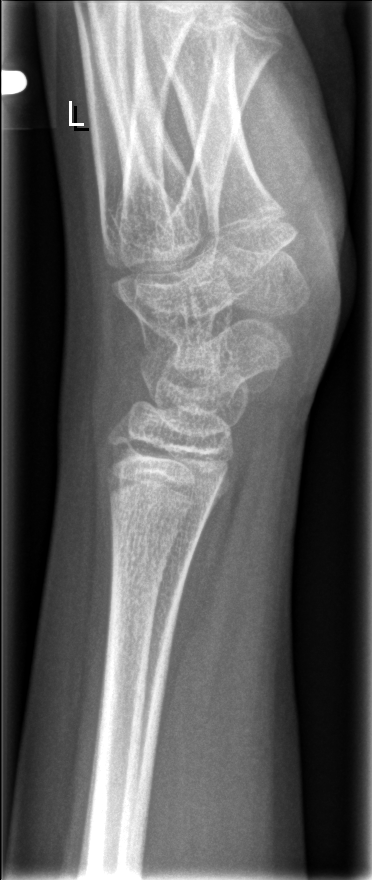

Left pediatric wrist radiograph · lateral view · 11.2y F · image size 372x880.
FINDINGS — No fracture annotation.